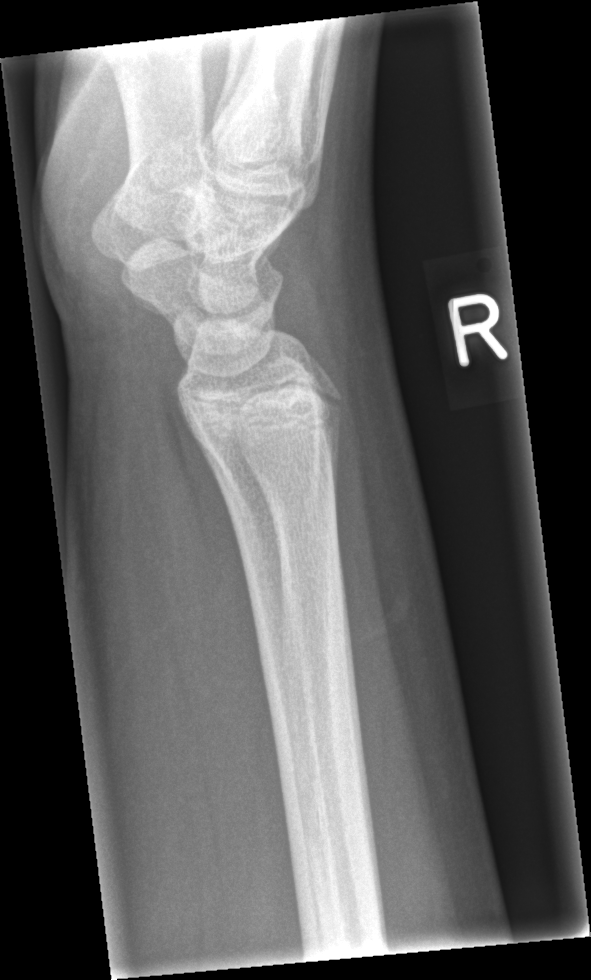 Right wrist plain film | lateral | pediatric patient (female, age 13.8) | detector: Siemens:
fracture: none labeled